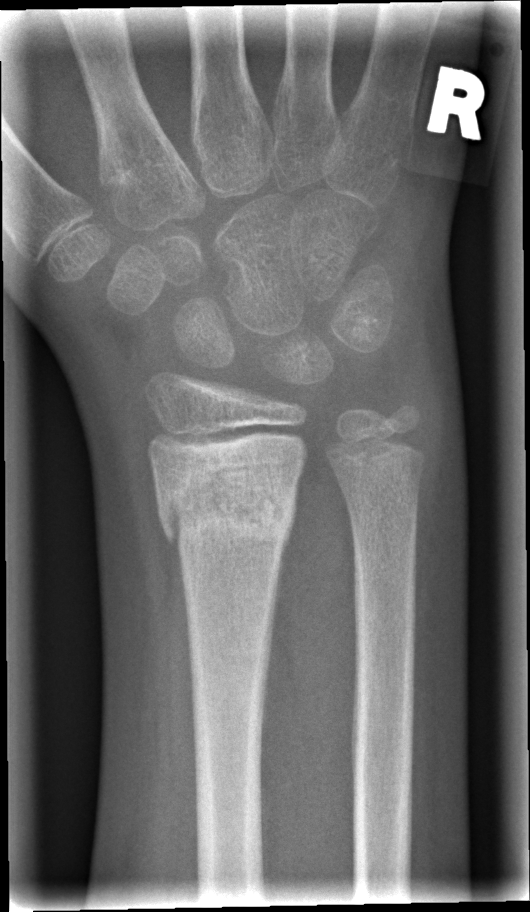
Posteroanterior view · R plain radiograph of the wrist · subsequent exam · Siemens · image size 530x912 —
FINDINGS: Osteopenia. Fx identified at [x1=152, y1=470, x2=303, y2=549]. AO/OTA classification: 23r-M/3.1.